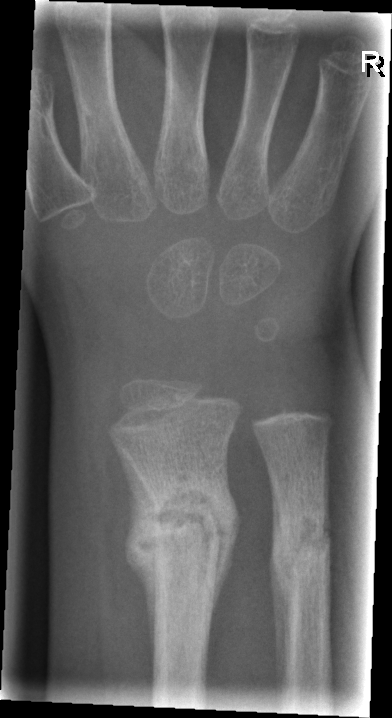
Posteroanterior view · Rt wrist radiograph · follow-up study.
Q: Any fracture seen?
A: Two bone fractures at bbox(124, 471, 243, 598); bbox(265, 495, 335, 604)
Q: Is there osteopenia?
A: Osteopenic
Q: Locate any periosteal reaction.
A: Three periosteal new bone at bbox(116, 442, 159, 687); bbox(211, 480, 242, 630); bbox(270, 568, 287, 710)